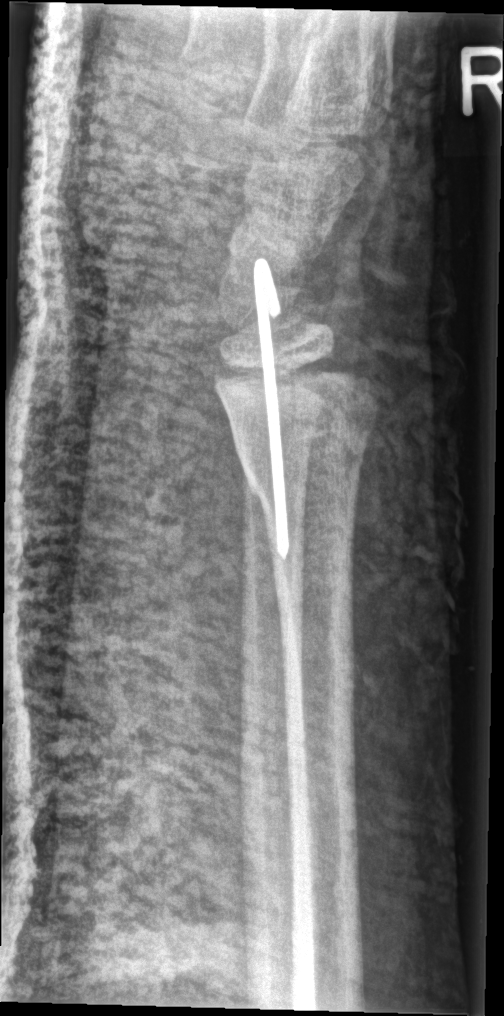 R wrist plain film | lat projection | cast in situ.
FINDINGS: Fracture classified AO/OTA 23r-E/2.1. Metal: <254,261>-<289,558>. One fracture at <217,346>-<382,504>.